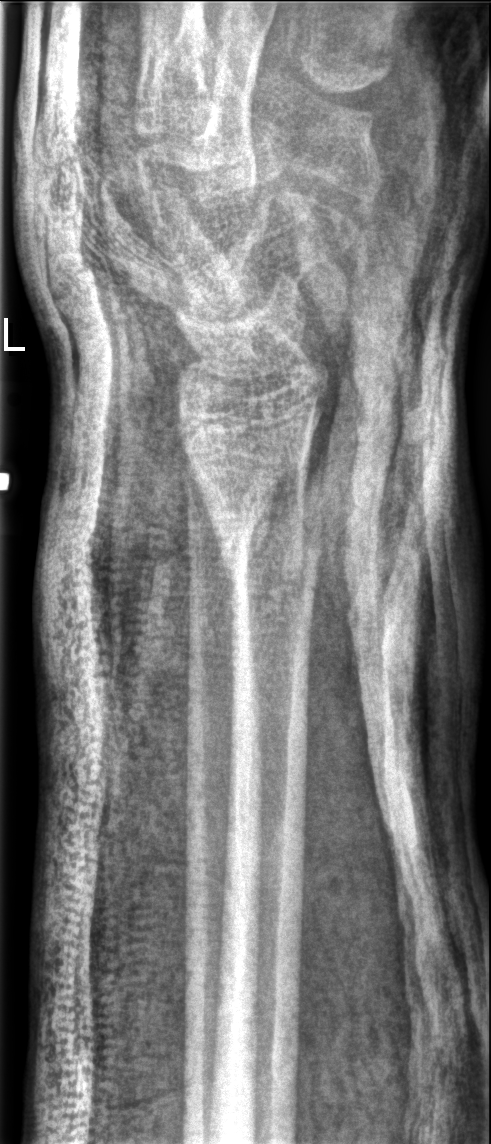 Lateral view · left pediatric wrist radiograph · image size 491x1144:
Q: Fracture present?
A: Fracture identified at [x1=216, y1=482, x2=325, y2=605]